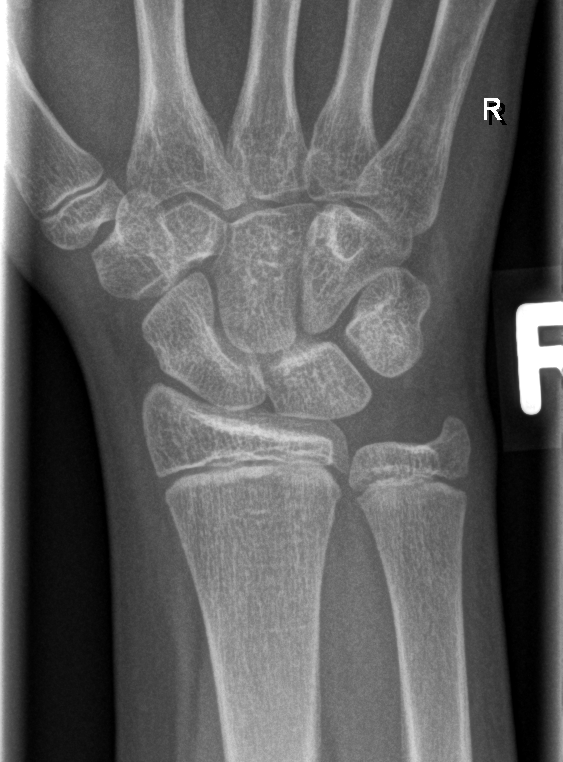 R plain radiograph of the wrist; posteroanterior projection; detector: Siemens; image size 563x762 —
No fracture labeled.